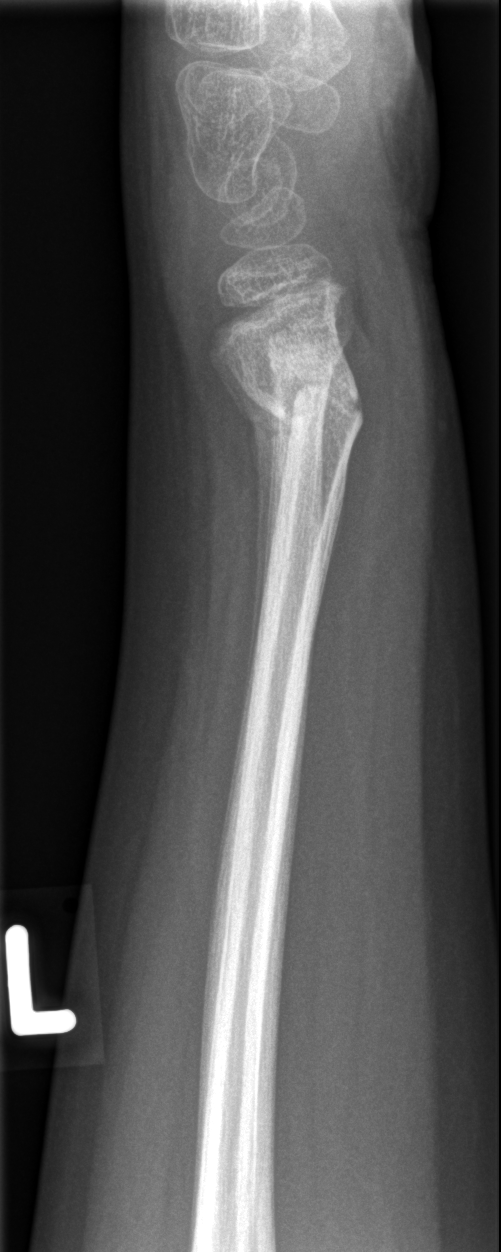

Lateral view, left wrist plain film, follow-up study —
(bounding boxes in image-pixel xyxy)
osteopenia = present
AO/OTA = 23-M/3.1
periosteal thickening = 1 @ 212,340,296,761
bone fracture = 1 @ 250,362,363,435